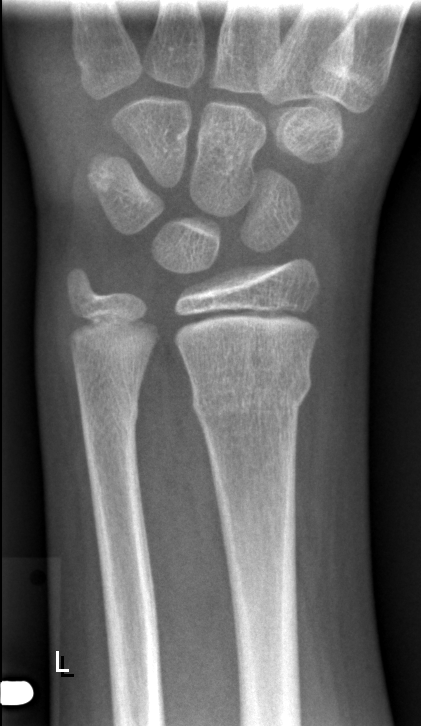

Left wrist plain radiograph of the wrist · frontal projection · 421 x 726 px
Findings: AO code 23-M/2.1. Fx: 190 358 313 423; 76 392 142 436.